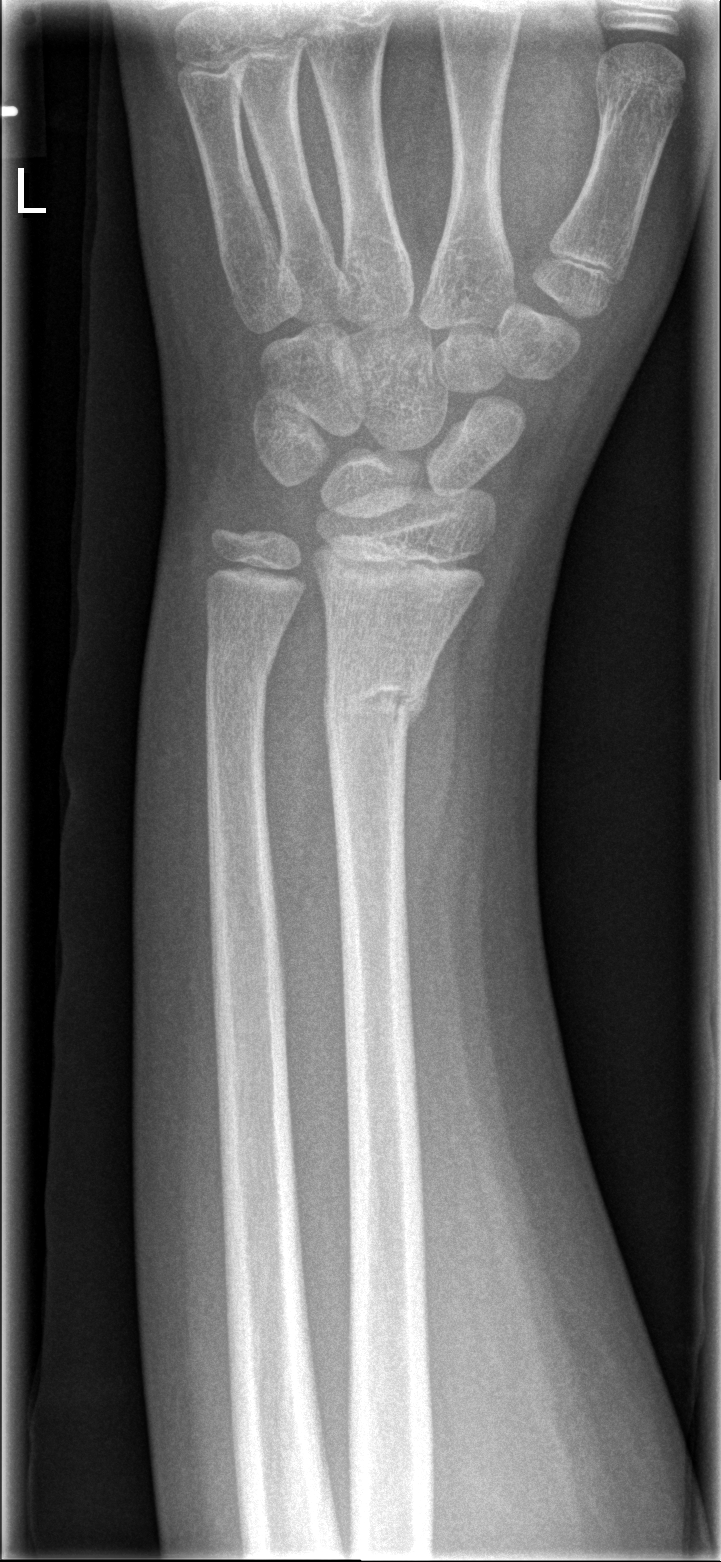 Left wrist plain radiograph of the wrist; AP view.
Bone fracture: [322, 665, 435, 734] [202, 640, 281, 695].
AO code 23r-M/3.1; 23u-M/2.1.